Left wrist X-ray; lateral; 14.2y M; image size 486x1302
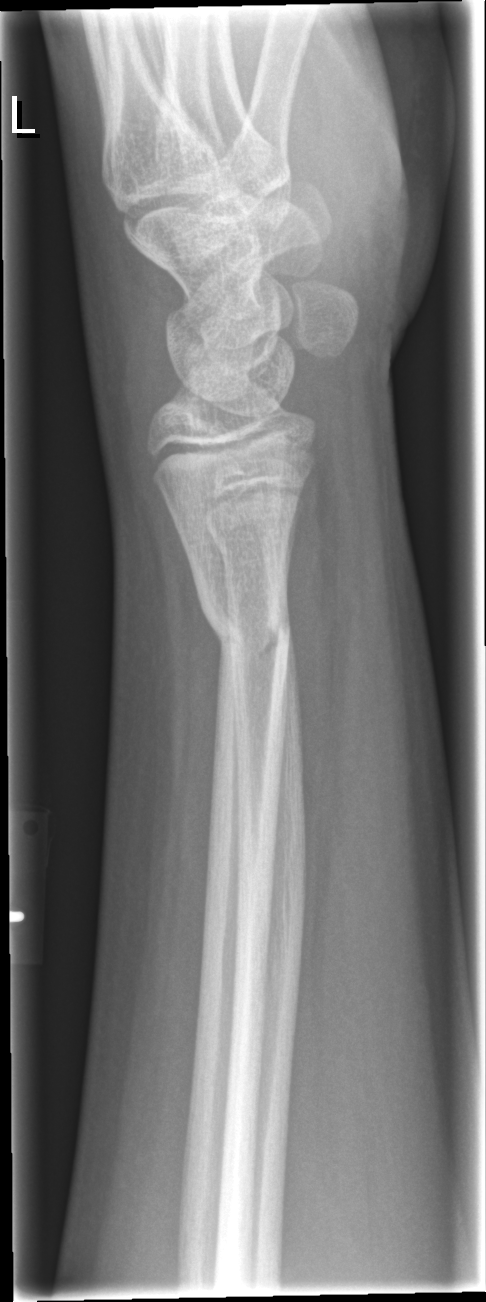 Boxes as x1,y1,x2,y2 (top-left / bottom-right, pixel units). Fx: 202,504,303,573 | 202,597,295,670.